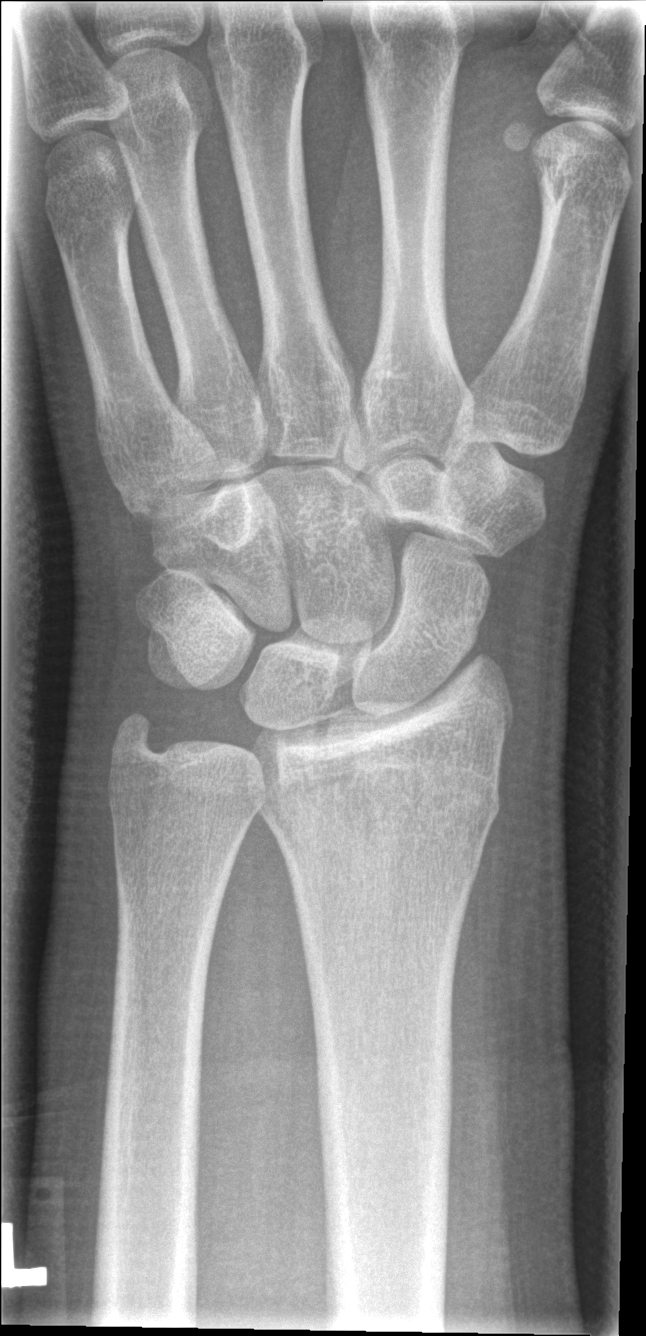
Left wrist XR | AP projection | pediatric patient (male, age 16.7) | in cast | 646 x 1336 px
* Fracture classified AO/OTA 23r-M/2.1; 23u-E/7.
* Bone fractures — (left=250, top=721, right=508, bottom=853) (left=101, top=707, right=170, bottom=780).